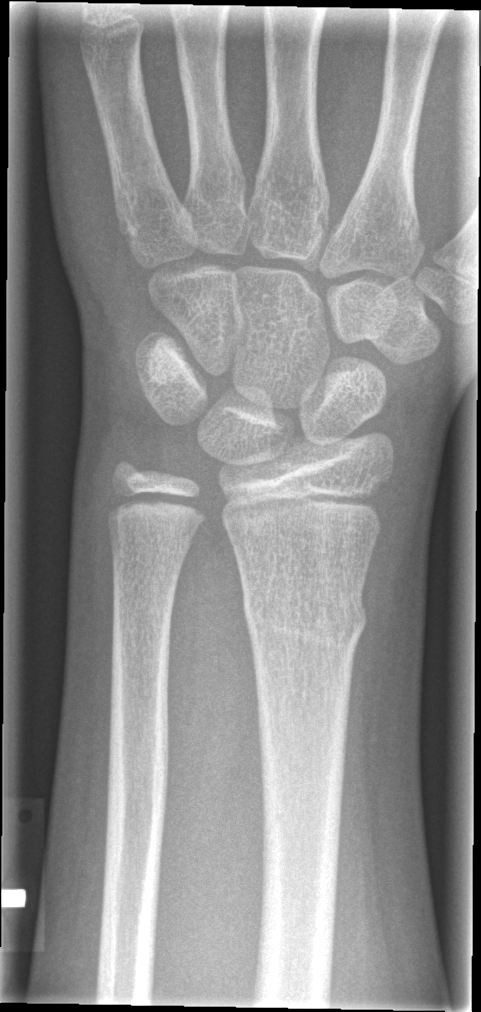

Posteroanterior projection · Lt wrist plain film · 481 by 1012 pixels —
FINDINGS — (pixel coordinates, top-left origin, xyxy) Fracture classified AO/OTA 23r-M/2.1. Bone fracture identified at 241,589,372,657.